Lateral view; Rt pediatric wrist radiograph; Siemens:

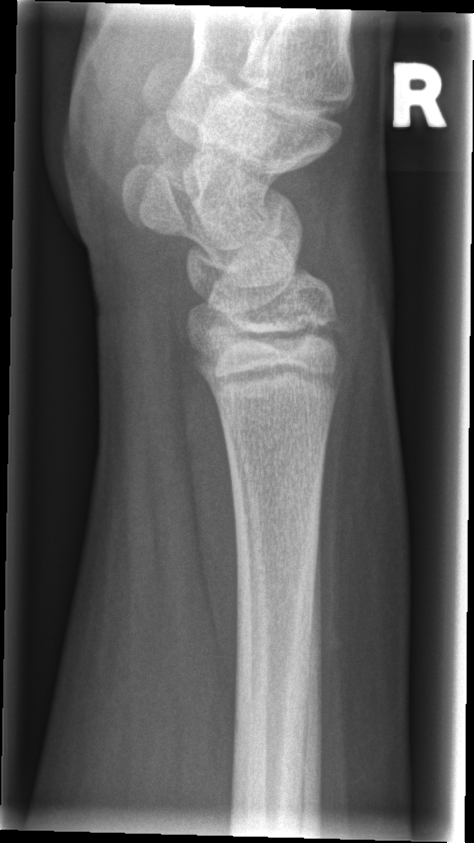
• No Fx annotated.